Posteroanterior; Lt wrist plain film; image size 733x1278.
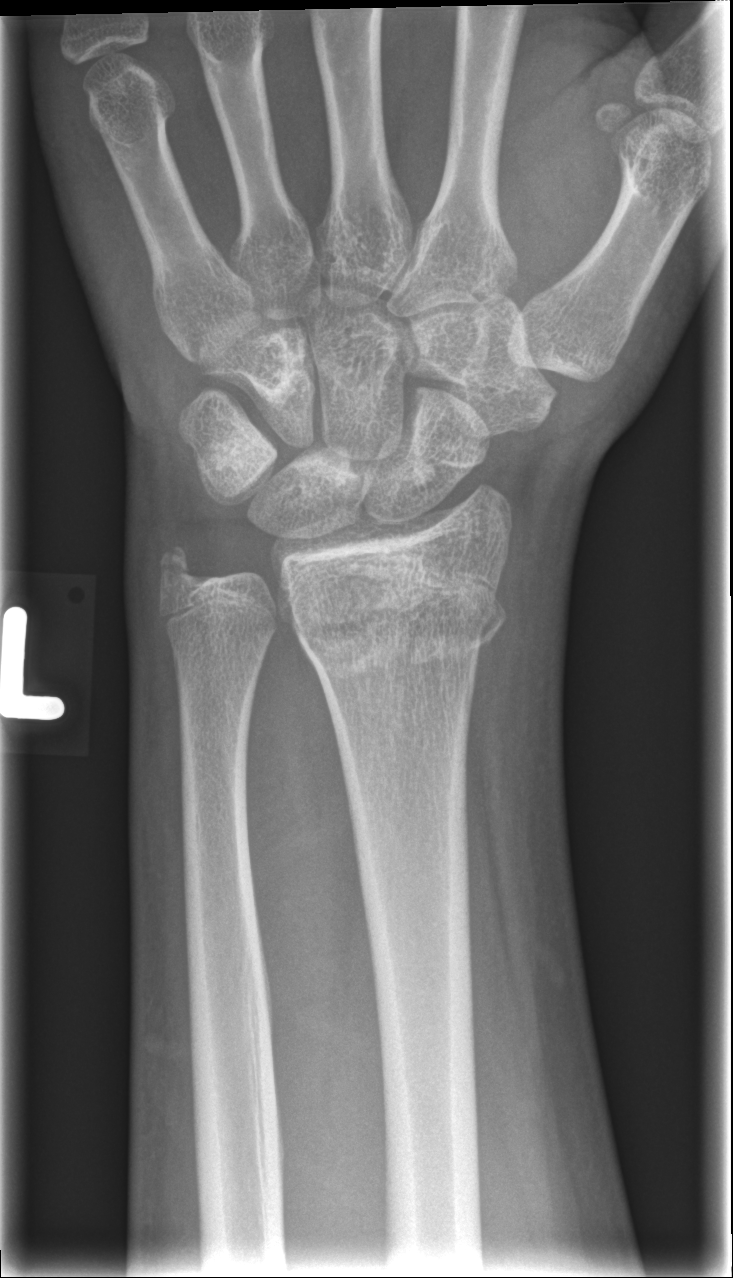
FINDINGS: (coordinates are [x1, y1, x2, y2] in image pixels) AO/OTA classification: 23r-M/3.1; 23u-E/7. Two Fx at [x1=277, y1=566, x2=512, y2=681]; [x1=149, y1=535, x2=205, y2=593].